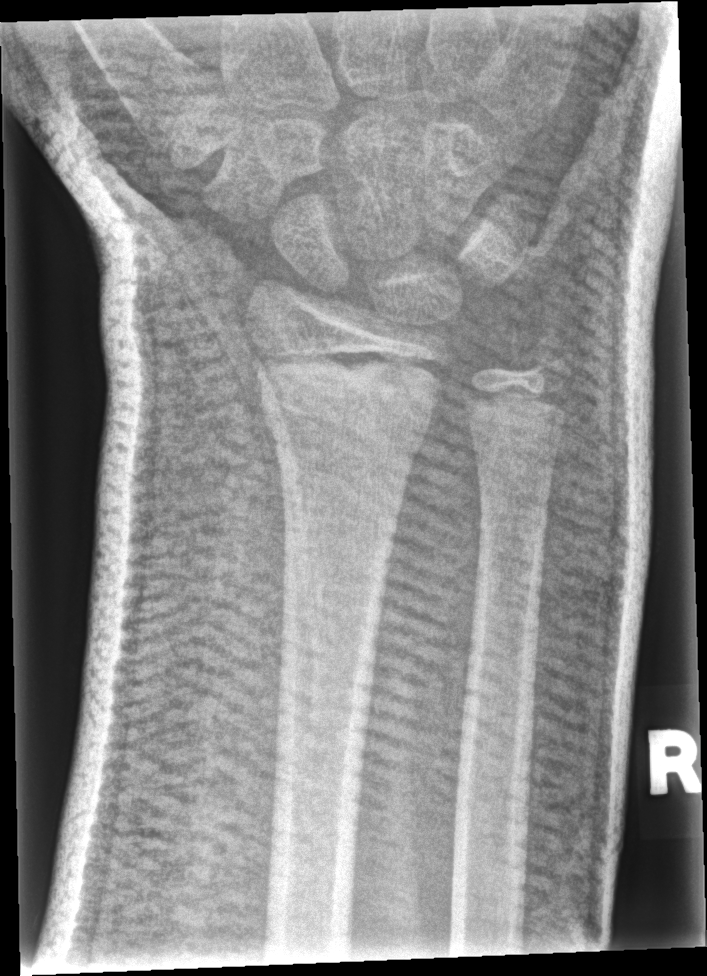

Posteroanterior; R pediatric wrist radiograph; age 11.6 y, male; imaged through cast:
FINDINGS — Fracture classified AO/OTA 23r-E/2.1; 23u-E/7. One bone fracture at [245, 332, 447, 428].